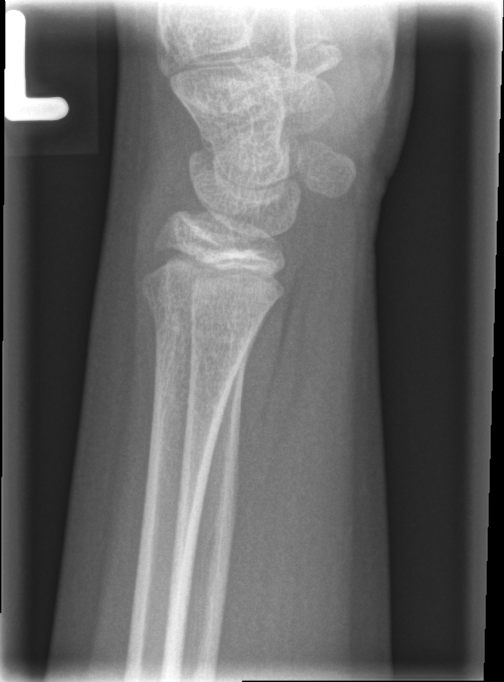

Lt wrist XR · lat view · age 9.7 y, girl · initial study
Bone fracture — bbox(138, 281, 267, 342).
AO/OTA classification: 23r-M/2.1.